PA/AP; right wrist plain film —

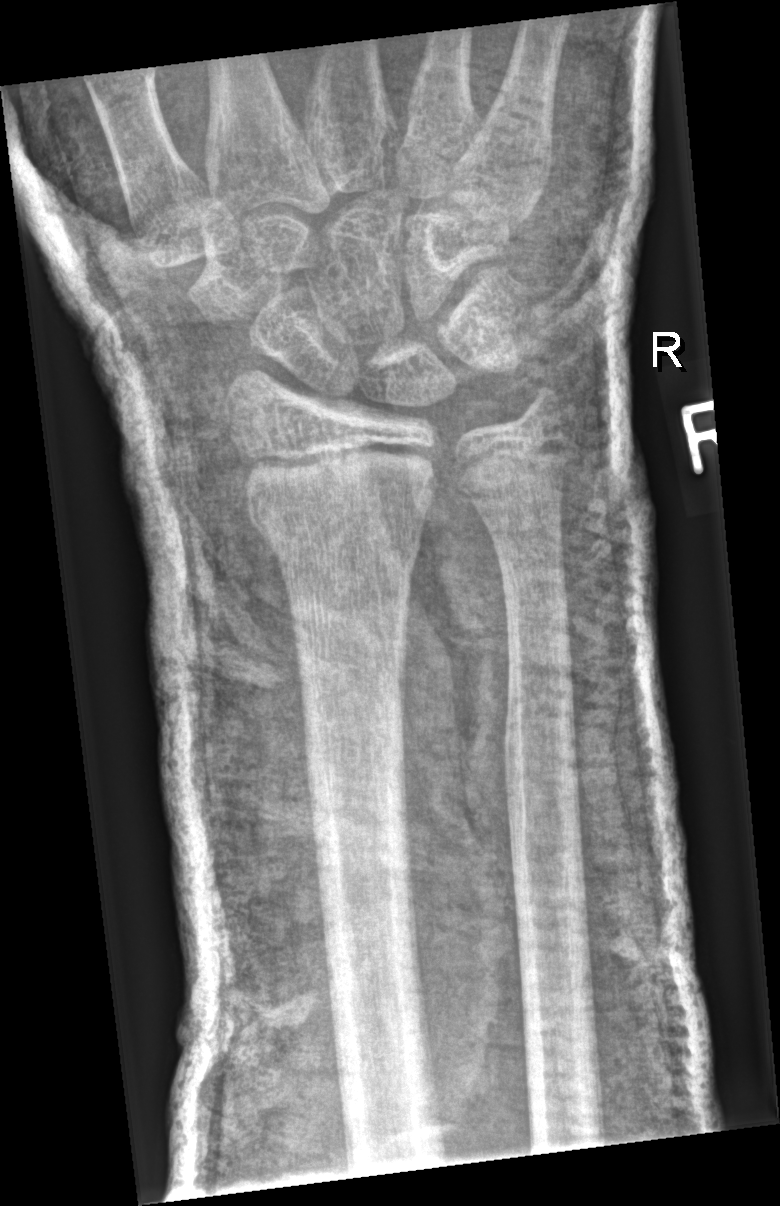 * Fx: 246,472,433,578.